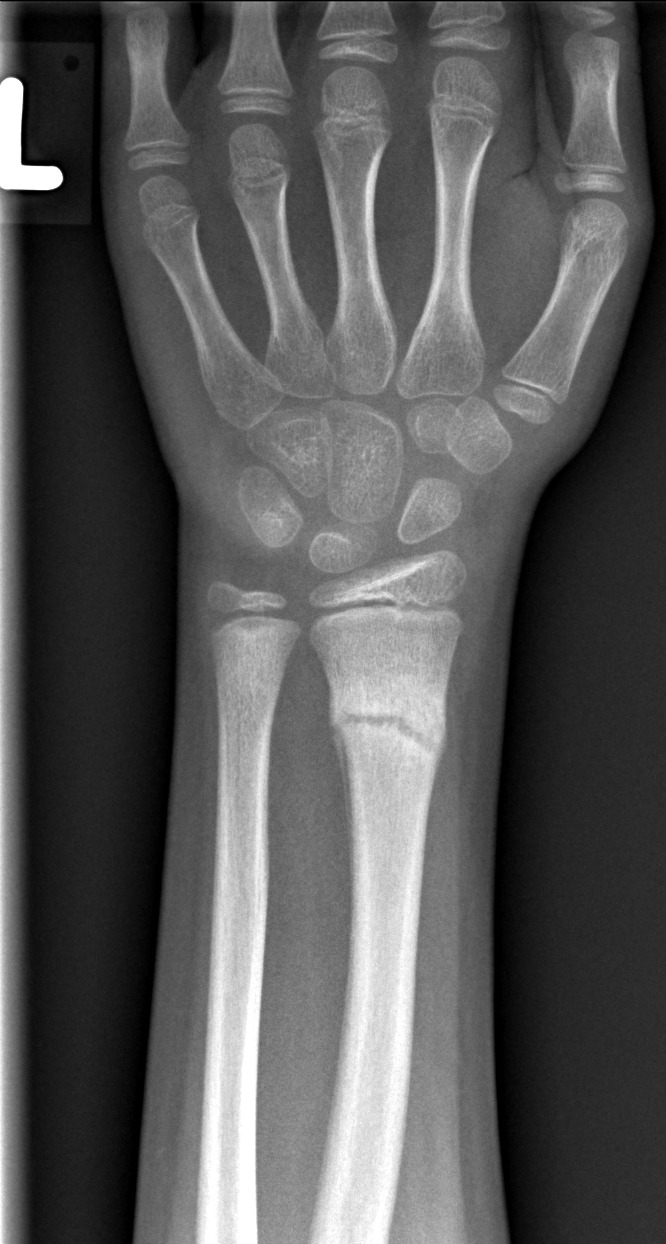
PA/AP view, left wrist plain film, female, 8.6 yo, follow-up study, 95.9 mm image width.
periosteal new bone: 1 @ bbox(328, 713, 353, 900)
AO classification: 23-M/2.1
bone fracture: 2 @ bbox(324, 680, 452, 772) bbox(210, 651, 288, 715)
osteopenia: present